Left wrist pediatric wrist radiograph · lateral view · female, 17.3 yo · Siemens · 380x548 —

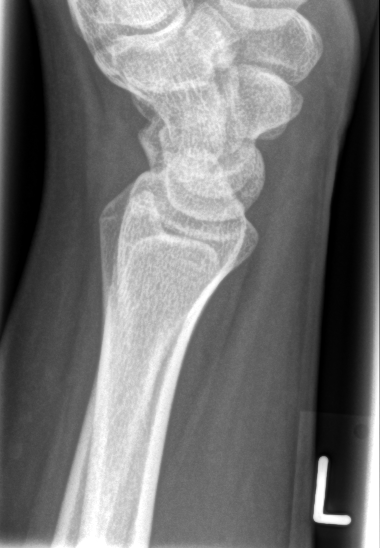
- Fx: none.